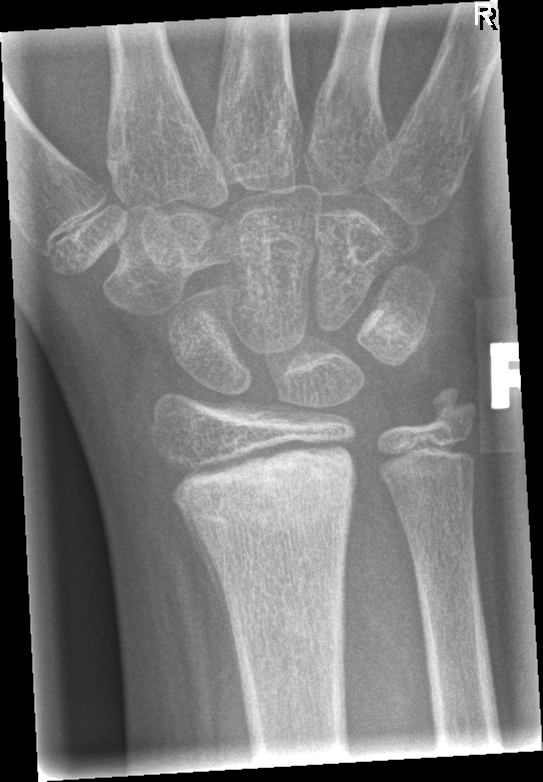

Posteroanterior view, right wrist X-ray, acquired on Siemens
Findings: (boxes as x1,y1,x2,y2 (top-left / bottom-right, pixel units)) Osteopenic. Bone fracture identified at bbox(173, 434, 357, 541) bbox(420, 382, 479, 435). Periosteal new bone — bbox(176, 499, 246, 708).